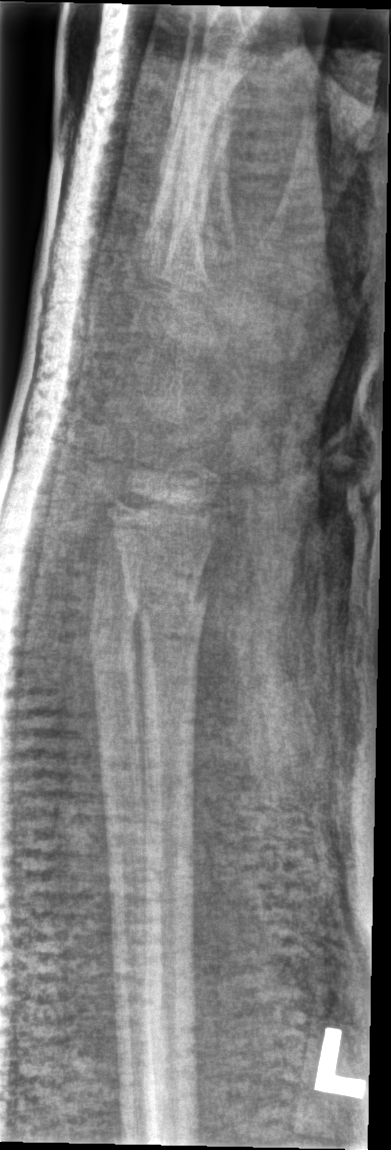

Lateral view · left wrist X-ray · subsequent exam · imaged through cast · acquired on Siemens
(boxes as x1,y1,x2,y2 (top-left / bottom-right, pixel units))
AO code: 23-M/3.1
Fx: 2 @ (left=125, top=581, right=213, bottom=623), (left=87, top=603, right=141, bottom=656)